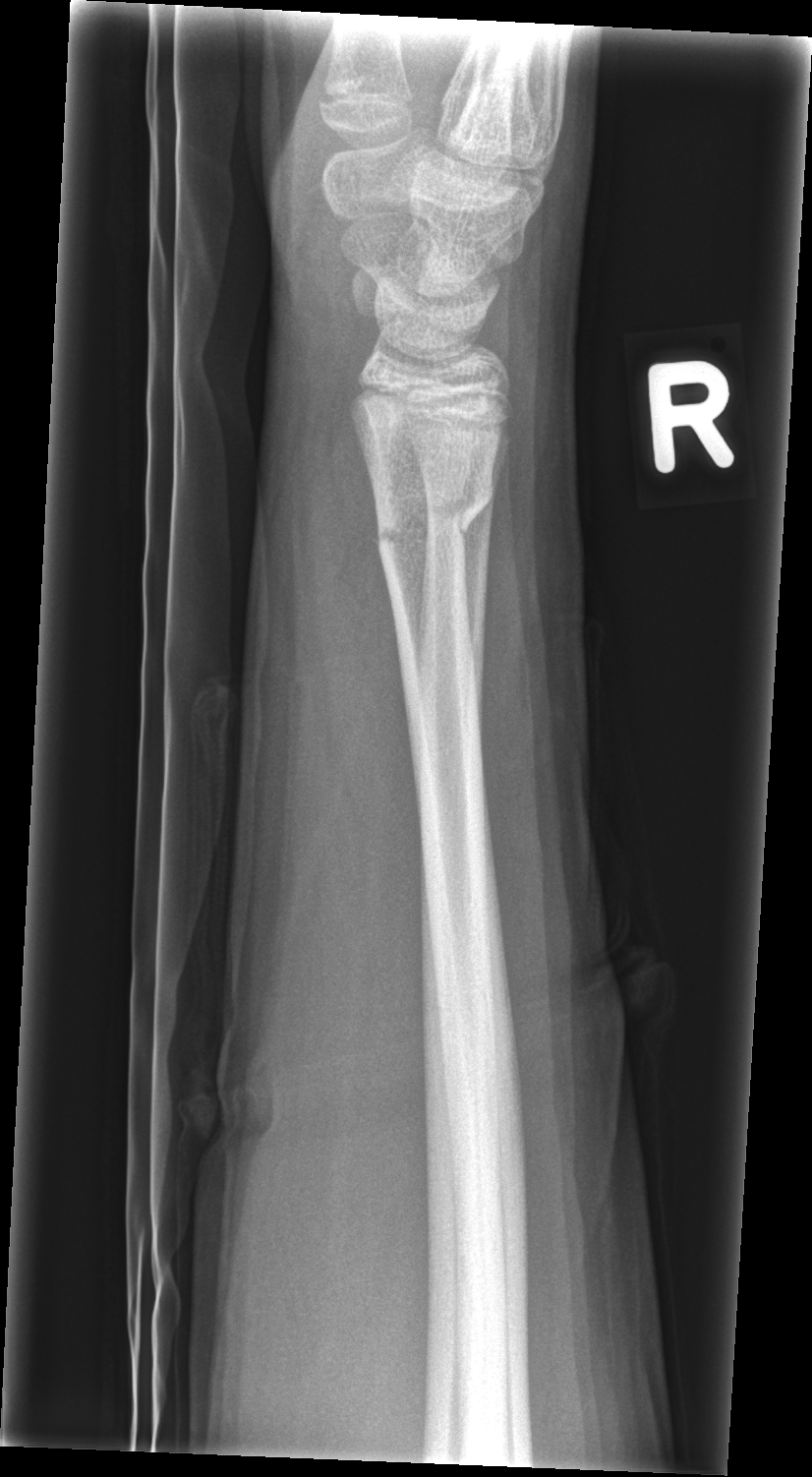
R pediatric wrist radiograph | lateral view.
fracture = (left=373, top=478, right=496, bottom=562)
AO classification = 23r-M/3.1
pronator quadratus fat-pad sign = 1 @ (left=306, top=391, right=421, bottom=819)